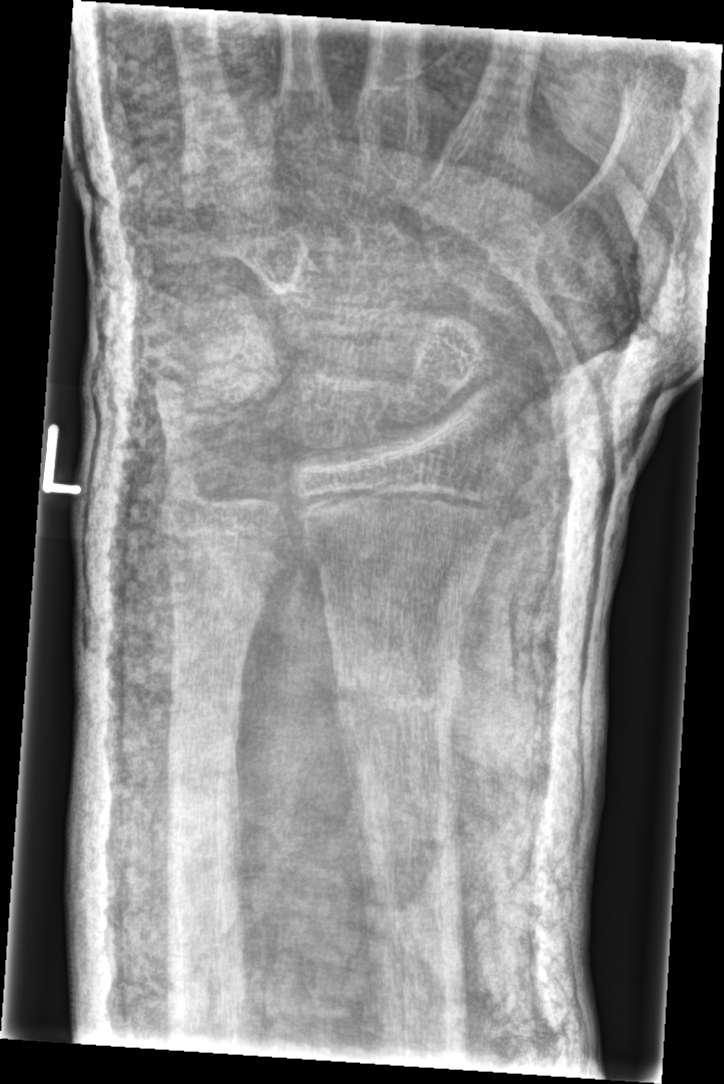
Lt plain radiograph of the wrist, posteroanterior view, age 13.6 y, male
(coordinates are [x1, y1, x2, y2] in image pixels)
Q: Fracture present?
A: Bone fracture — [x1=330, y1=647, x2=462, y2=736]
Q: What is the AO/OTA classification?
A: AO/OTA classification: 23r-M/3.1; 23u-M/2.1; 23u-E/7